Lt pediatric wrist radiograph, AP projection, 11.6y M, subsequent exam —

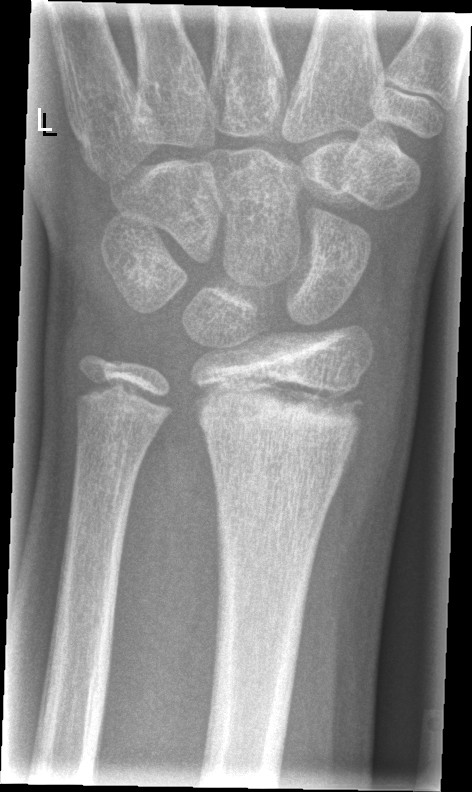 FINDINGS: AO/OTA classification: 23r-E/2.1. One fracture at (196, 368, 369, 449).